Lat projection · L pediatric wrist radiograph · age 8.5 y, female —

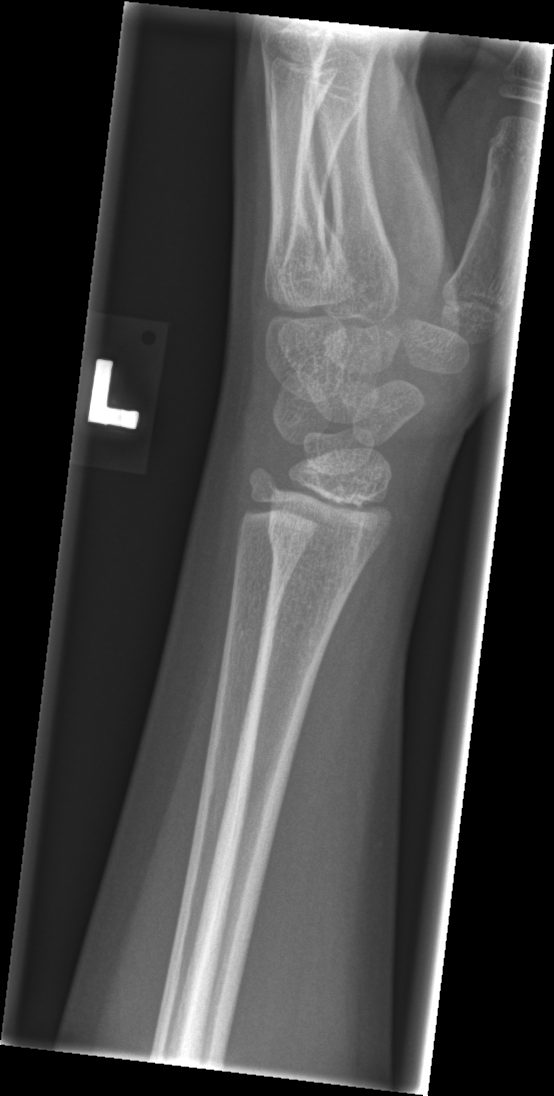
Q: AO code?
A: AO/OTA classification: 23r-M/2.1
Q: Locate any fractures.
A: Bone fracture — [x1=263, y1=513, x2=378, y2=583]